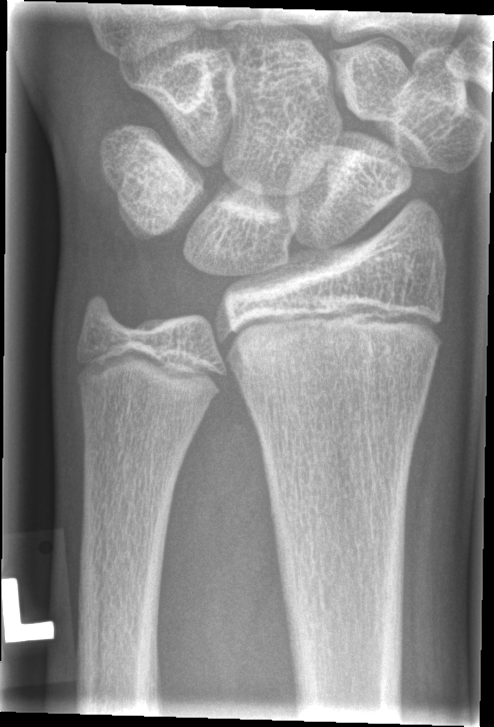 L wrist X-ray · AP projection · index exam:
Q: Any fracture seen?
A: Fracture present, but no bounding box because it is not clearly seen in this view
Q: AO code?
A: Fracture classified AO/OTA 23r-M/2.1